Lat view; Rt wrist XR; presentation radiograph; acquired on Siemens; image width 71.4 mm — 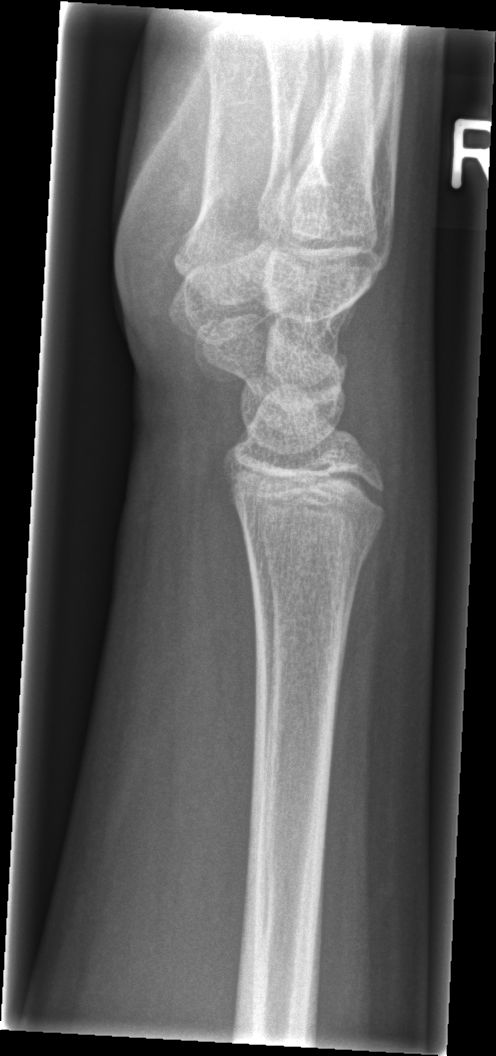
AO/OTA classification: 23r-M/2.1. One Fx at 240 520 381 587.